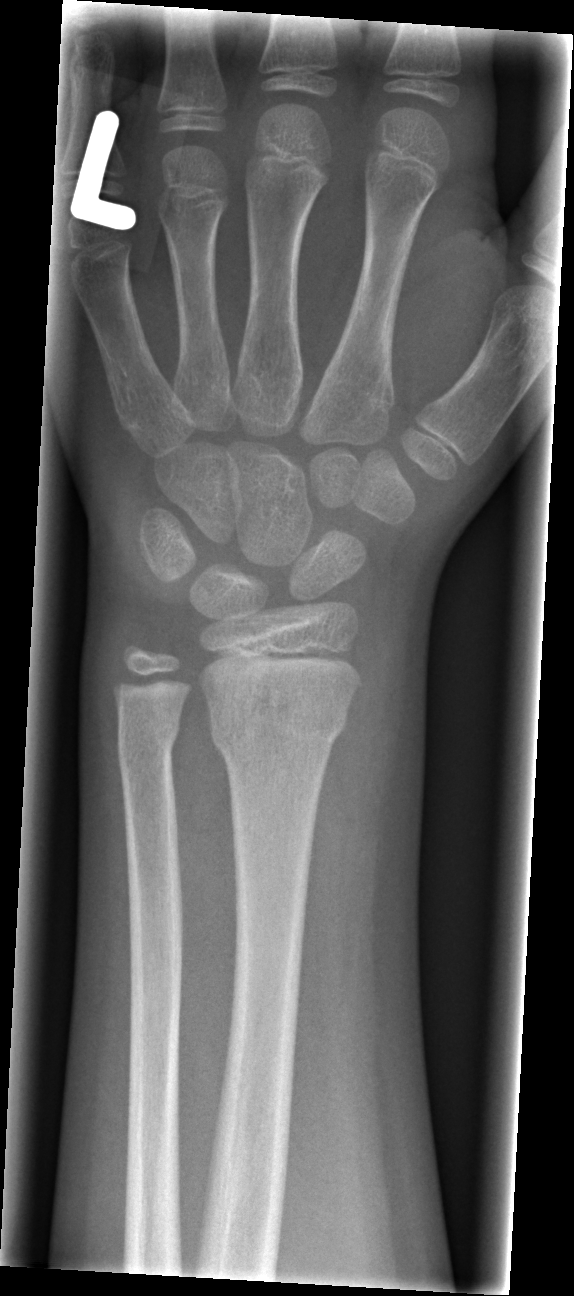

PA projection | L wrist radiograph | 6.7-year-old girl | 82.7 mm image width | 574x1296 —
{
  "_coords": "bounding boxes in image-pixel xyxy",
  "fracture": "2 @ 206 683 352 768; 114 712 184 778"
}